Lt wrist X-ray, lateral, male, 12.3 yo, image 59.9 mm wide, image size 416x924.

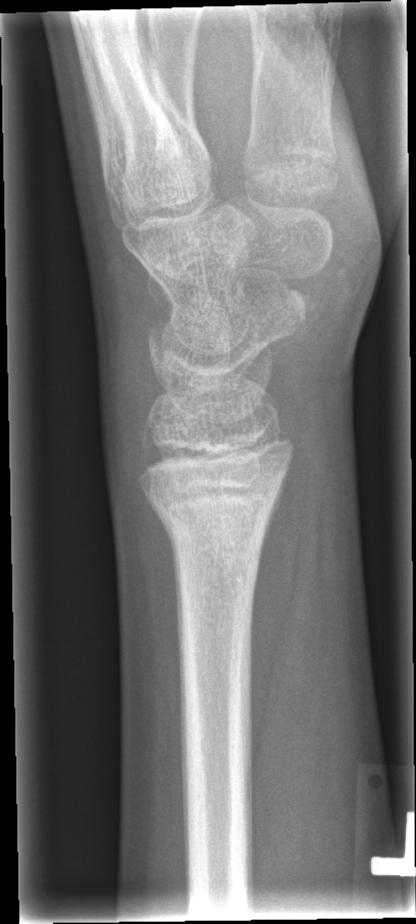
  # bounding boxes in image-pixel xyxy
  fracture: 1 @ <148,479>-<279,551>
  osteopenia: present